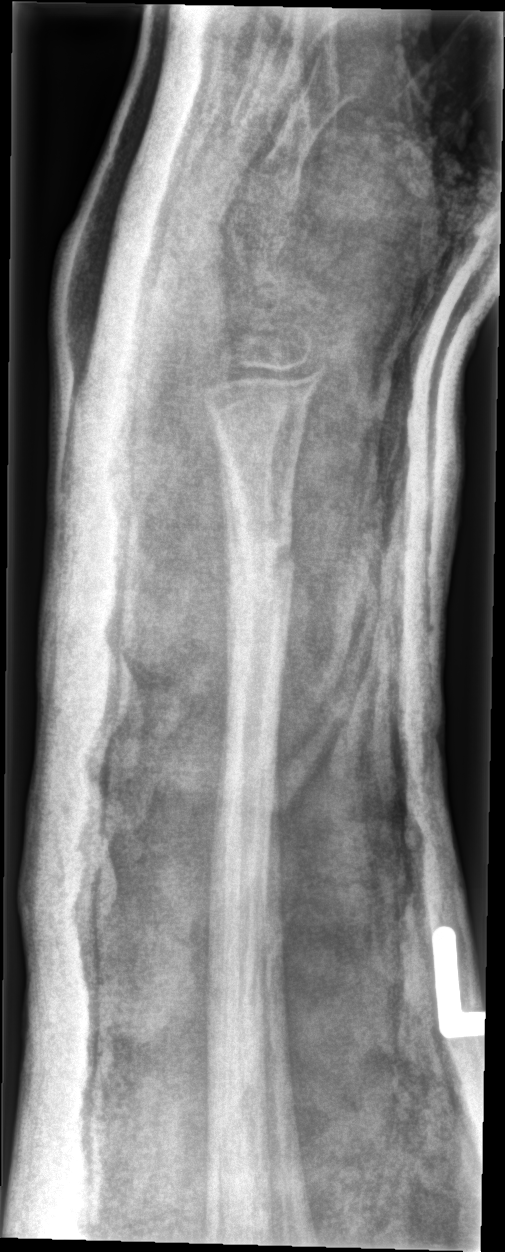 Lateral; left plain radiograph of the wrist; follow-up; in cast —
Pixel coordinates, top-left origin, xyxy.
Fx identified at 220 505 298 588.